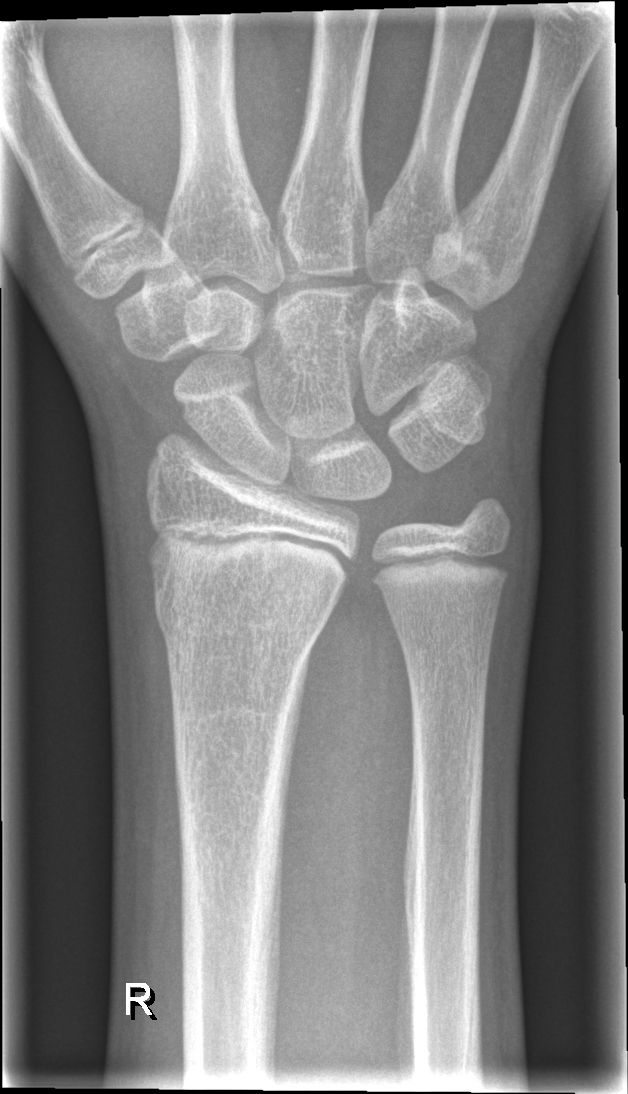
PA view · Rt plain radiograph of the wrist · 628 by 1094 pixels —
(pixel coordinates, top-left origin, xyxy)
Q: Fracture present?
A: Fx identified at 152 579 337 655